AP · left wrist plain film:
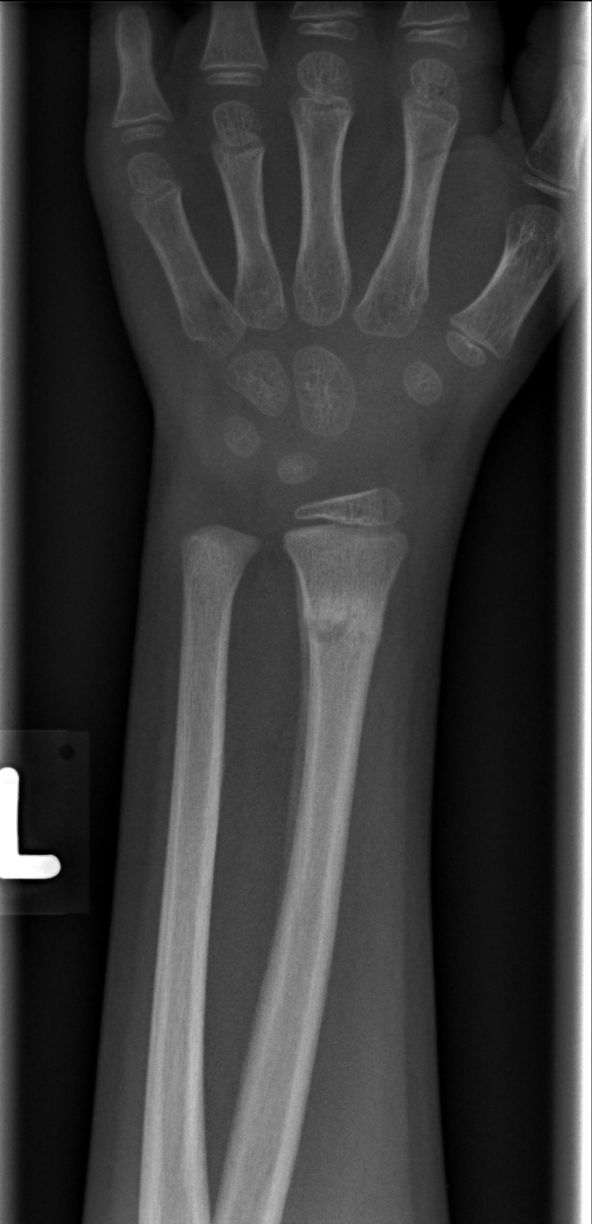

Findings: (boxes as x1,y1,x2,y2 (top-left / bottom-right, pixel units)) Osteopenia. One periosteal thickening at 274 560 316 936. Fracture — 298 584 390 661.